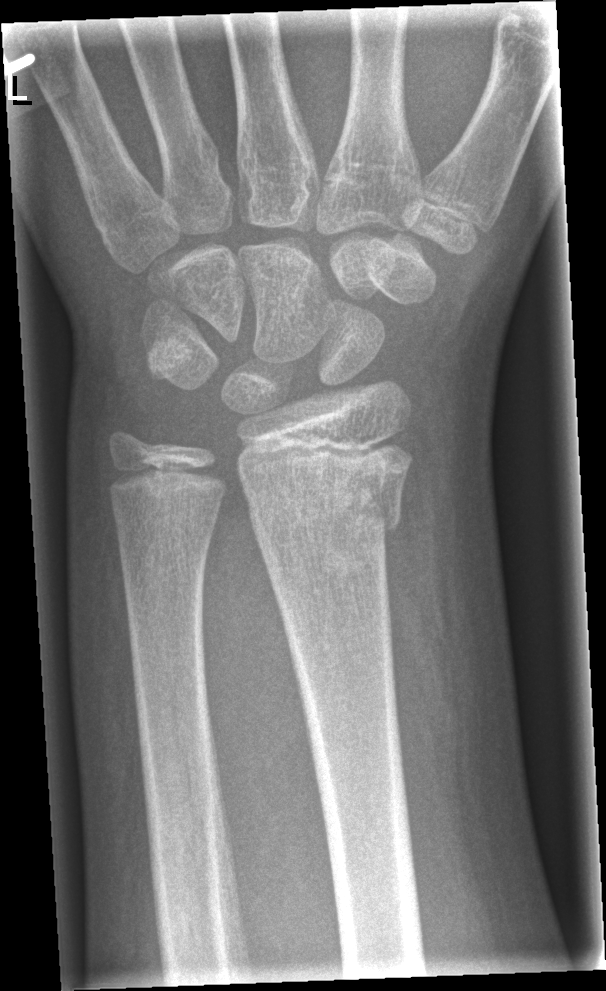
AP view | left pediatric wrist radiograph | age 12 y, male.
Q: Any fracture seen?
A: One fracture at 232 434 415 555